Lateral view, Lt plain radiograph of the wrist, age 9.8 y, male, cast in situ, Siemens 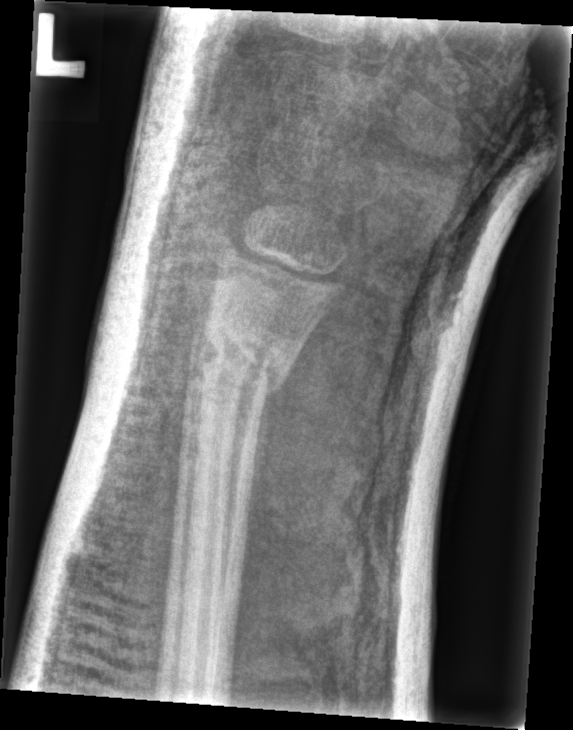

# coordinates are [x1, y1, x2, y2] in image pixels
periostealreaction: 1 @ (left=245, top=377, right=282, bottom=564)
fracture: (left=183, top=318, right=300, bottom=410)
ao: 23r-M/3.1; 23u-M/2.1